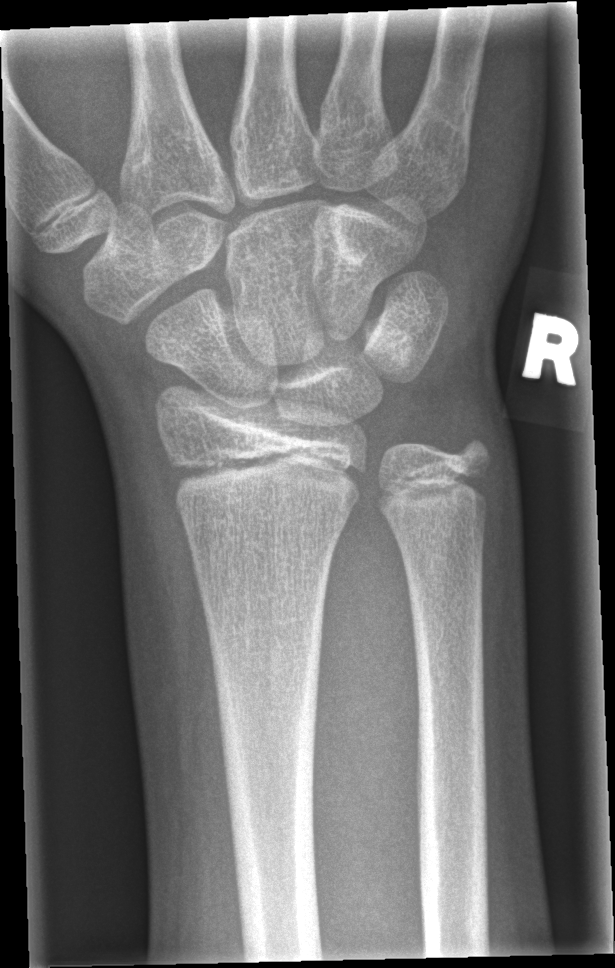

R wrist plain film · posteroanterior projection · initial study · findings marked uncertain by the reading radiologist · 615 x 968 px
No fracture labeled.